Frontal projection; L plain radiograph of the wrist; initial study; Siemens: 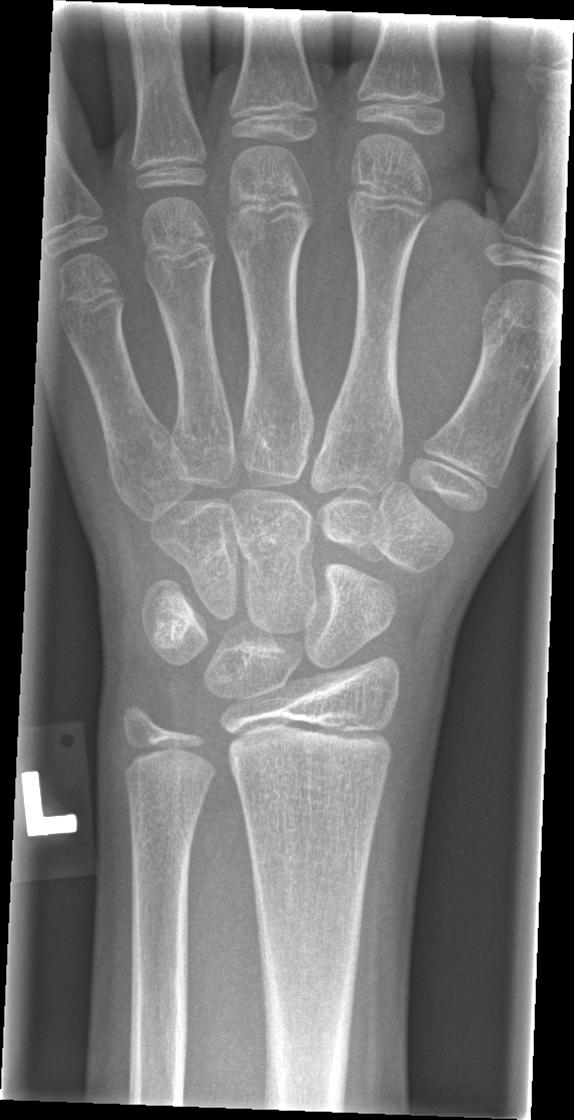 Fracture: none labeled